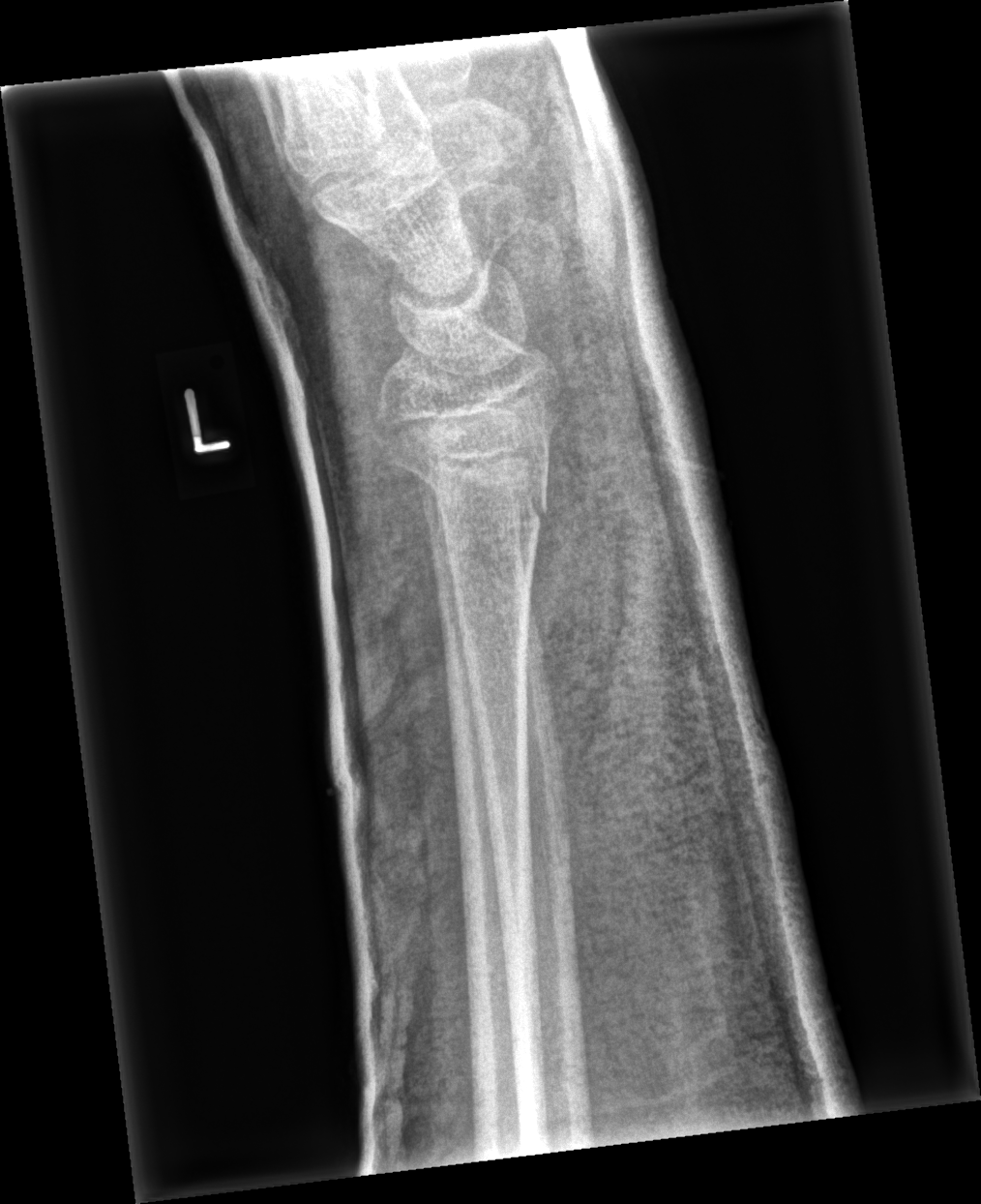
Lat view, L wrist XR, cast in situ, 981 by 1204 pixels
AO code = 23r-M/3.1
Fx = 1 @ [x1=365, y1=405, x2=558, y2=537]